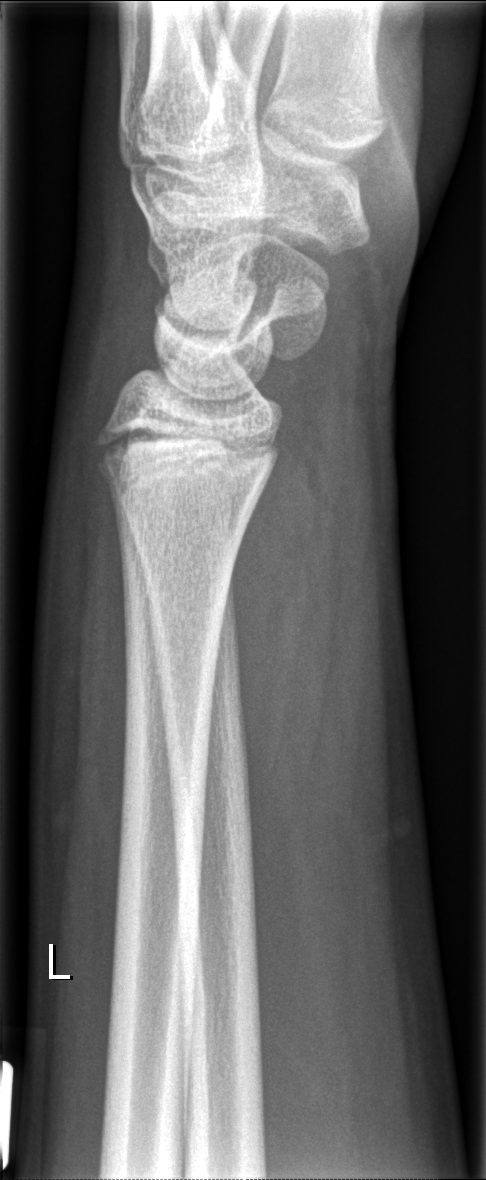 Lat projection | L pediatric wrist radiograph | 14.8y M | presentation radiograph | image size 486x1180:
Pixel coordinates, top-left origin, xyxy. AO/OTA classification: 23r-E/2.1. One pronator quadratus fat-pad sign at [x1=226, y1=434, x2=342, y2=873]. Fx: [x1=88, y1=427, x2=283, y2=508].